R wrist radiograph; PA/AP —
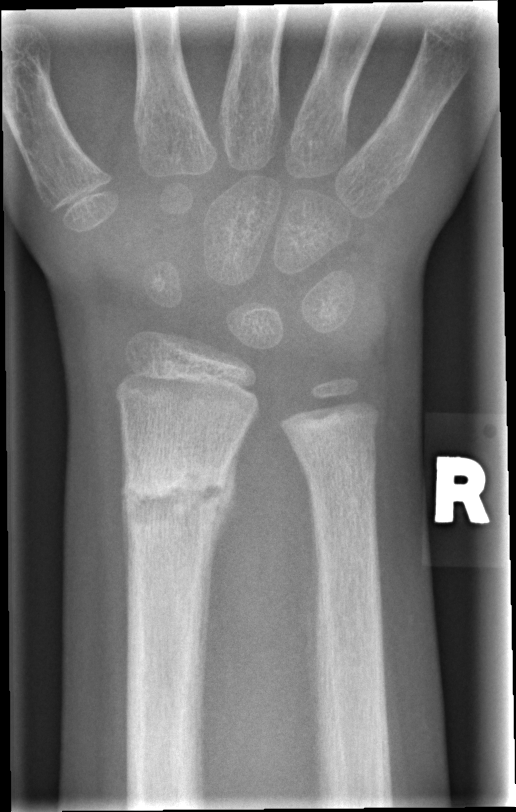 * Periosteal reaction identified at [200, 431, 246, 669] [119, 420, 131, 612].
* Fx: [114, 458, 237, 539], [295, 422, 381, 500].